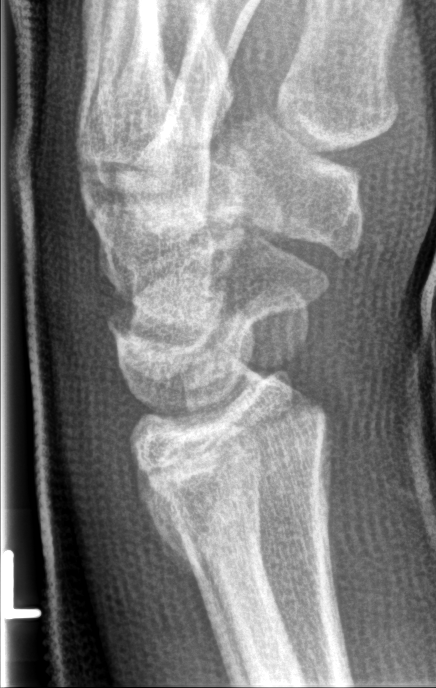
Lt pediatric wrist radiograph · lateral view · follow-up · in cast:
Bone fracture = [133, 392, 333, 575]